Frontal; Rt wrist plain film; pediatric patient (boy, age 6.8); acquired on Siemens:

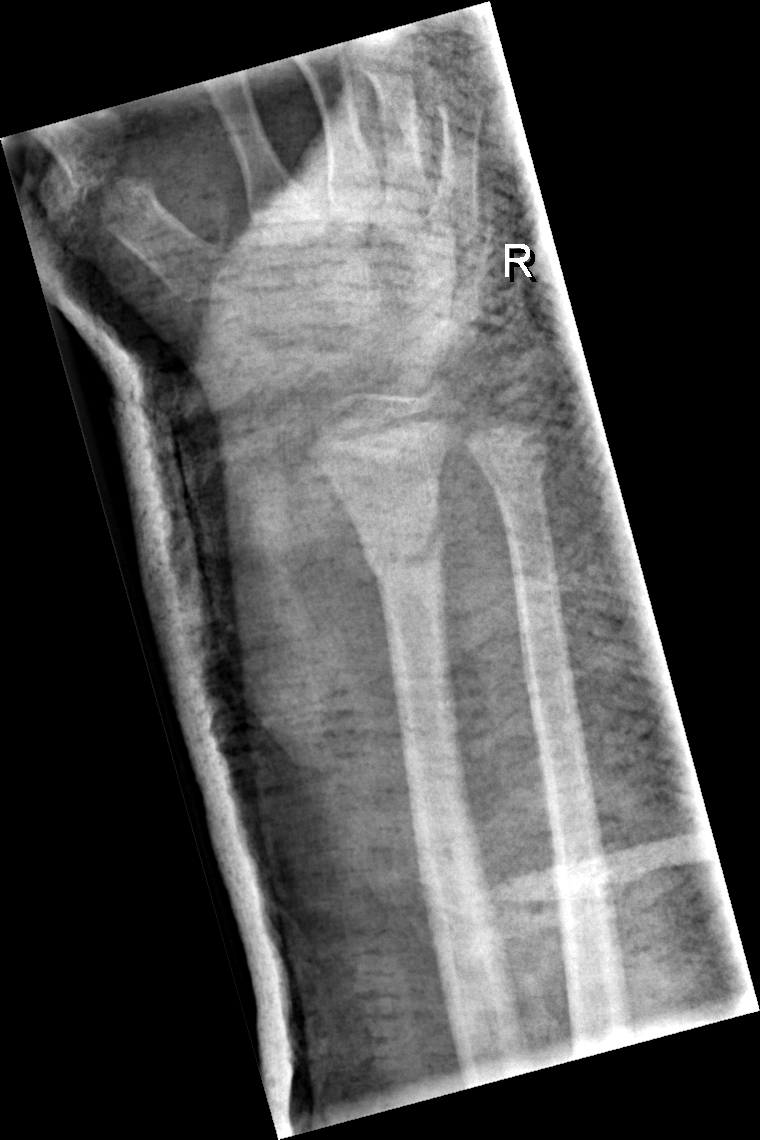
• Fx identified at (left=362, top=519, right=446, bottom=586); (left=479, top=443, right=550, bottom=494).